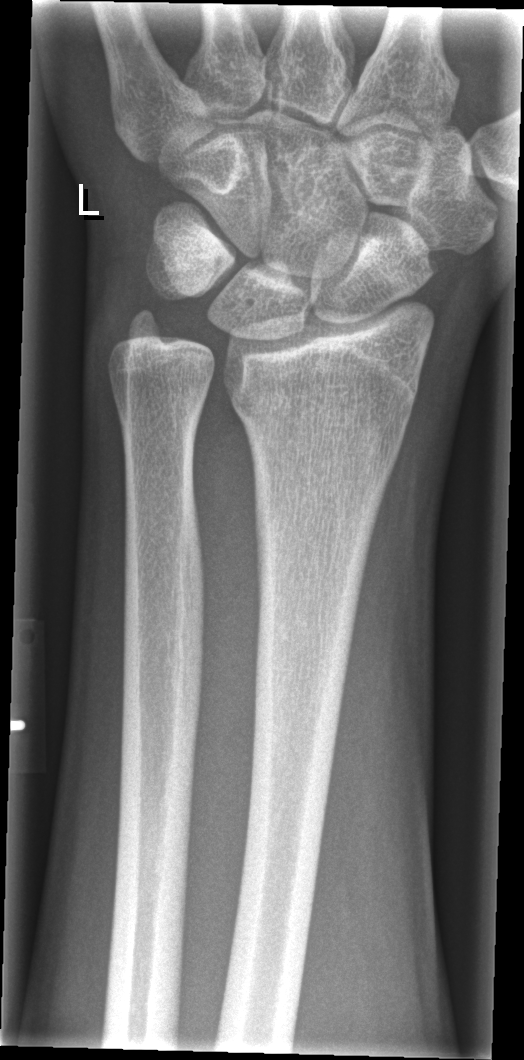

Frontal view; left wrist X-ray; girl, 17 yo; index exam; 524 x 1060 px
{"fracture": "none labeled"}